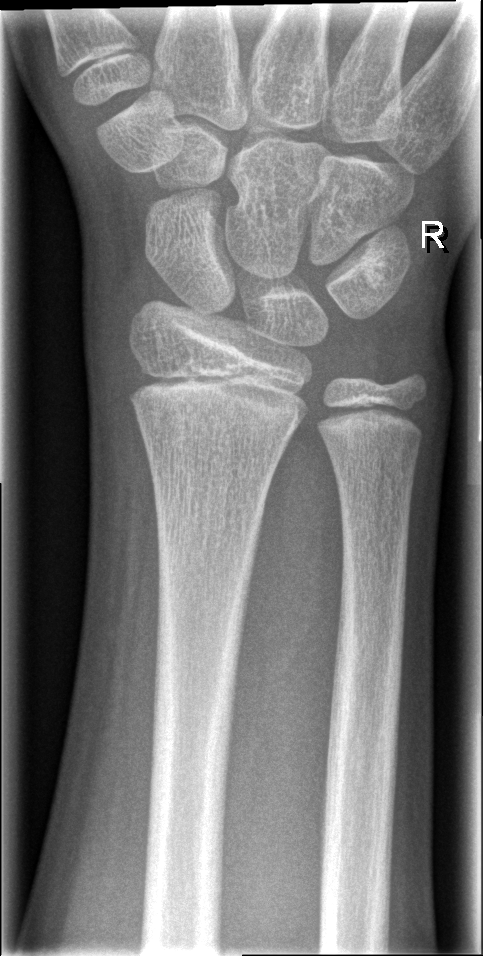 AP view; right wrist radiograph
FINDINGS: Fracture present, but no bounding box because it is not clearly seen in this view. Fracture classified AO/OTA 23r-M/2.1.